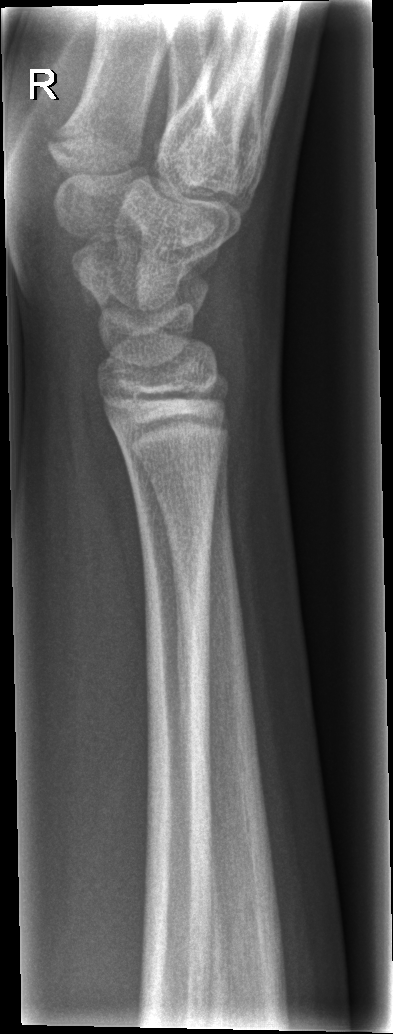 Rt wrist radiograph; lateral; age 9.8 y, girl; acquired on Siemens; 393 x 1034 px:
Fx: none.